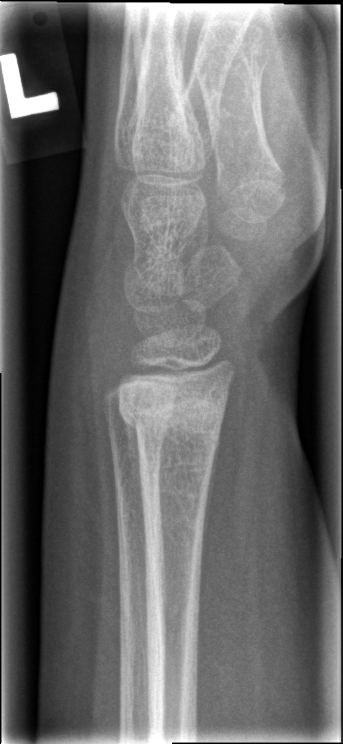

Lateral, Lt wrist plain film, age 8.1 y, female
{"periostealreaction": "1 @ (121, 413, 146, 531)", "osteopenia": "present", "fracture": "(116, 383, 229, 445)"}